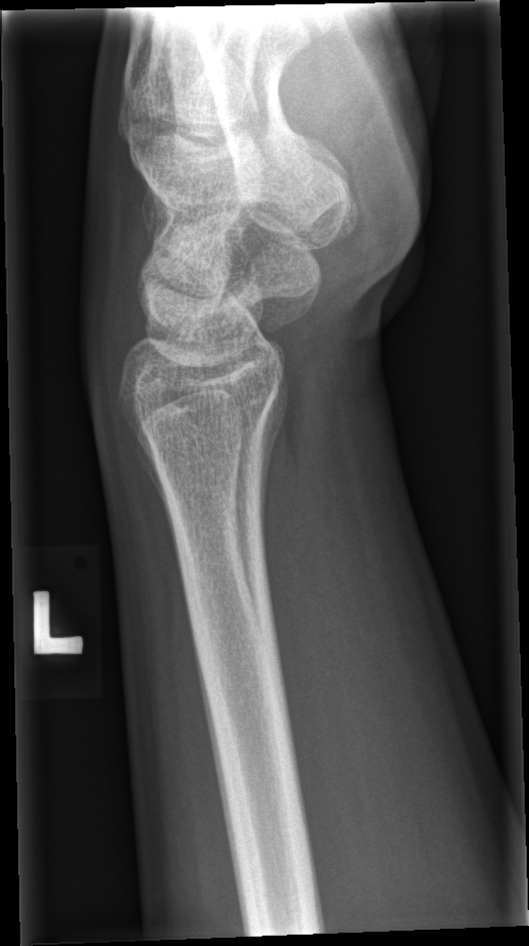 Lat projection | left wrist radiograph | pediatric patient (male, age 16.8) | image width 76.2 mm:
bone fracture: none labeled